Lt wrist X-ray | lat:
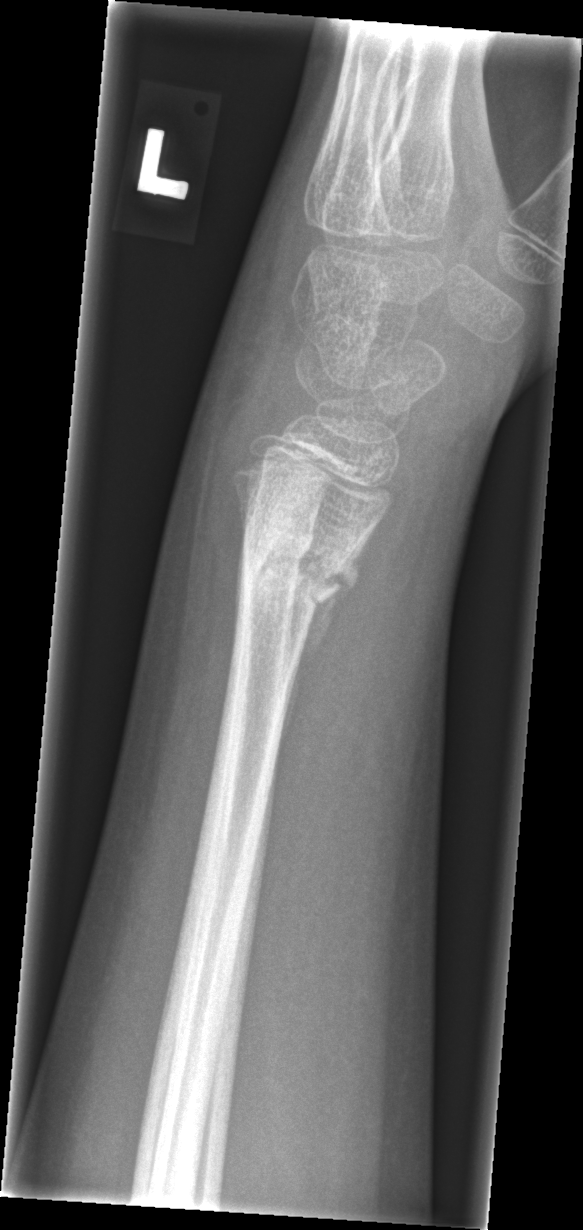 Fx: (243, 532, 360, 620).